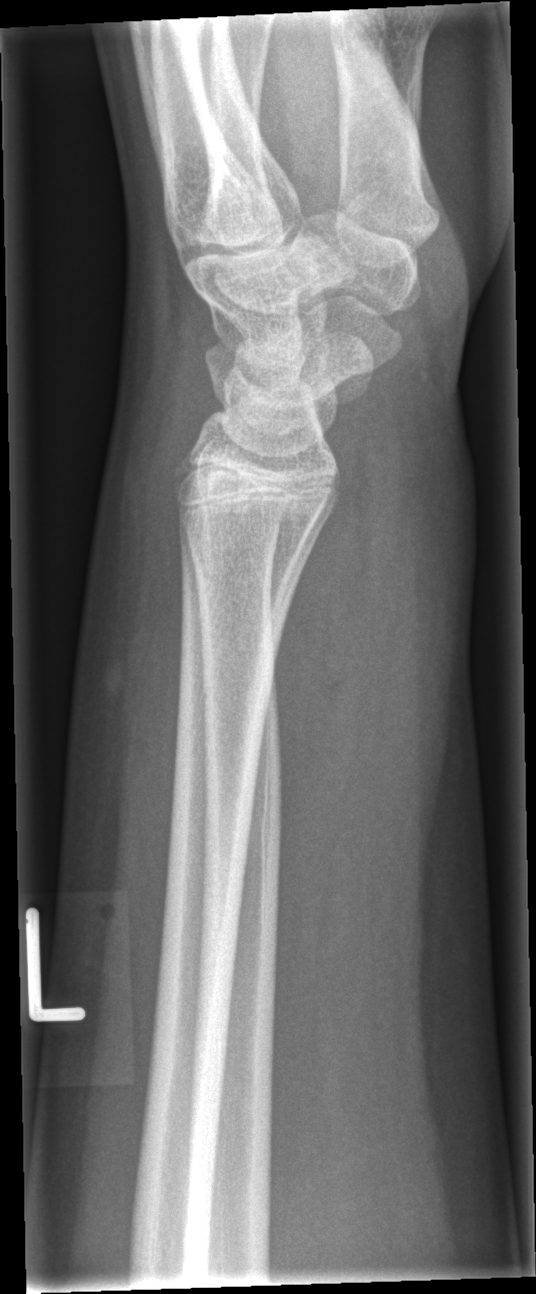

Left wrist radiograph | lat | 13.8y F | presentation radiograph | image 77.2 mm wide | image size 536x1294.
- No fracture labeled.